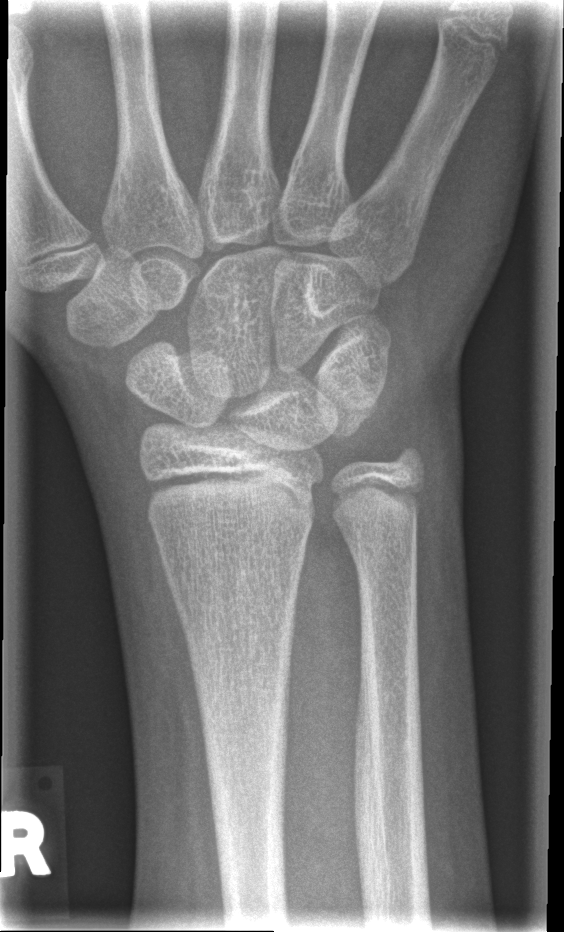

Right wrist radiograph · AP projection · girl, 10.7 yo:
Fx: none.